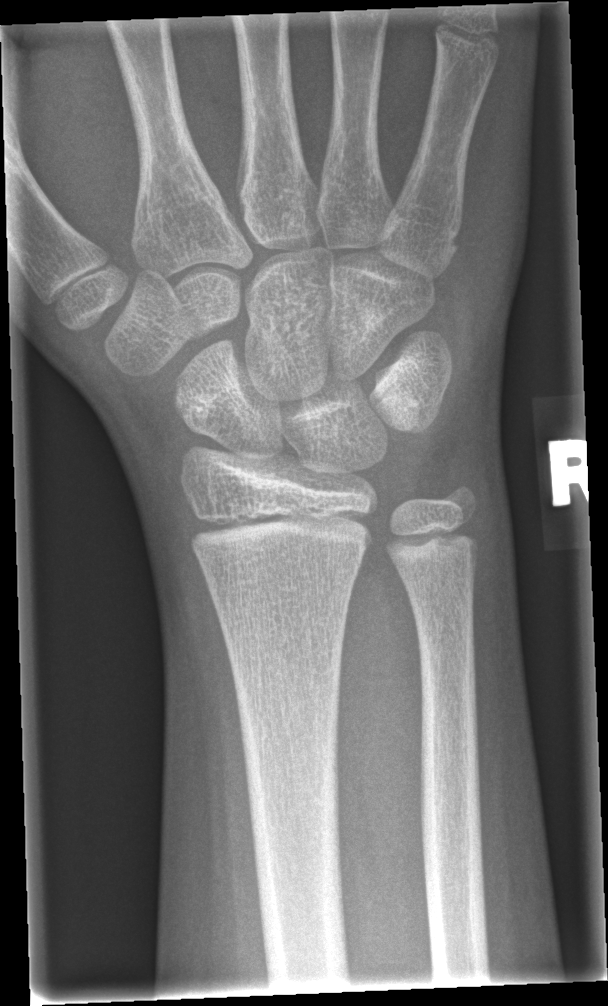 PA/AP projection, Rt wrist plain film, pediatric patient (boy, age 10.1), index exam, equivocal findings.
Fx: none.